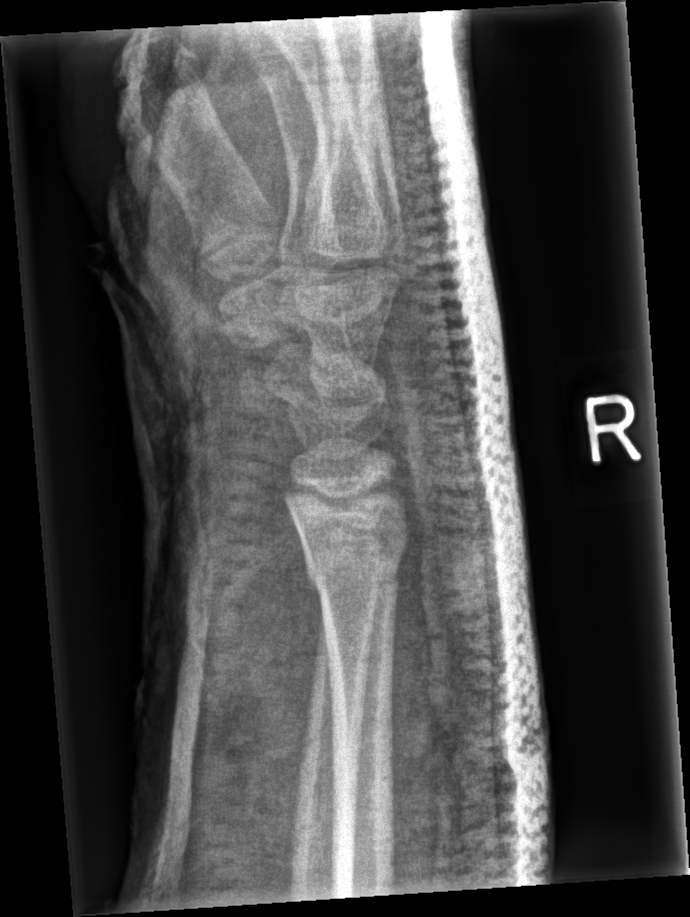
R wrist plain film, lateral, follow-up study, imaged through cast, image width 99.4 mm —
{"_coords": "pixel coordinates, top-left origin, xyxy", "ao": "23r-M/3.1; 23u-E/7", "fracture": "1 @ [300, 544, 404, 603]"}